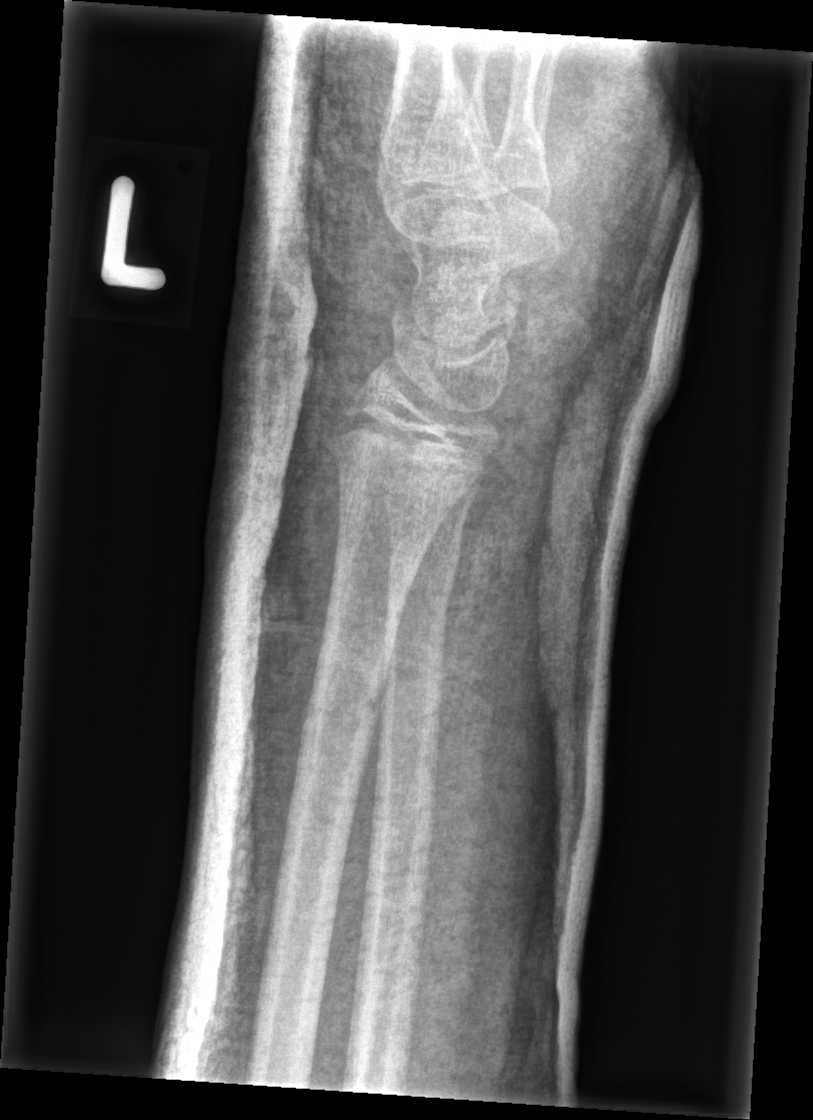

Left wrist plain film; lateral view; age 12.1 y, boy; imaged through cast; 813x1120:
AO code 22r-D/2.1; 23u-M/2.1. Bone fractures — (left=384, top=517, right=468, bottom=615), (left=308, top=677, right=386, bottom=726).